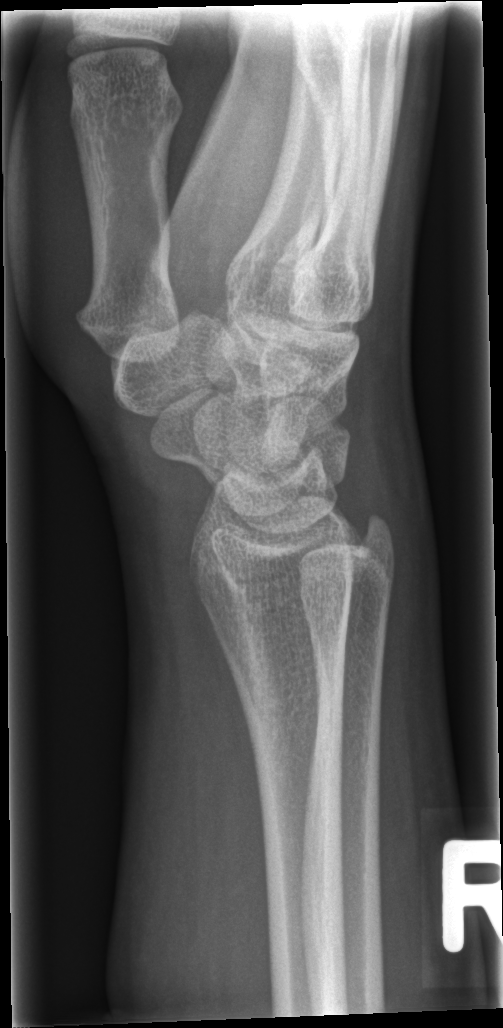
R wrist radiograph, lateral view, image 72.4 mm wide, 503 x 1028 px.
bone fracture: none labeled